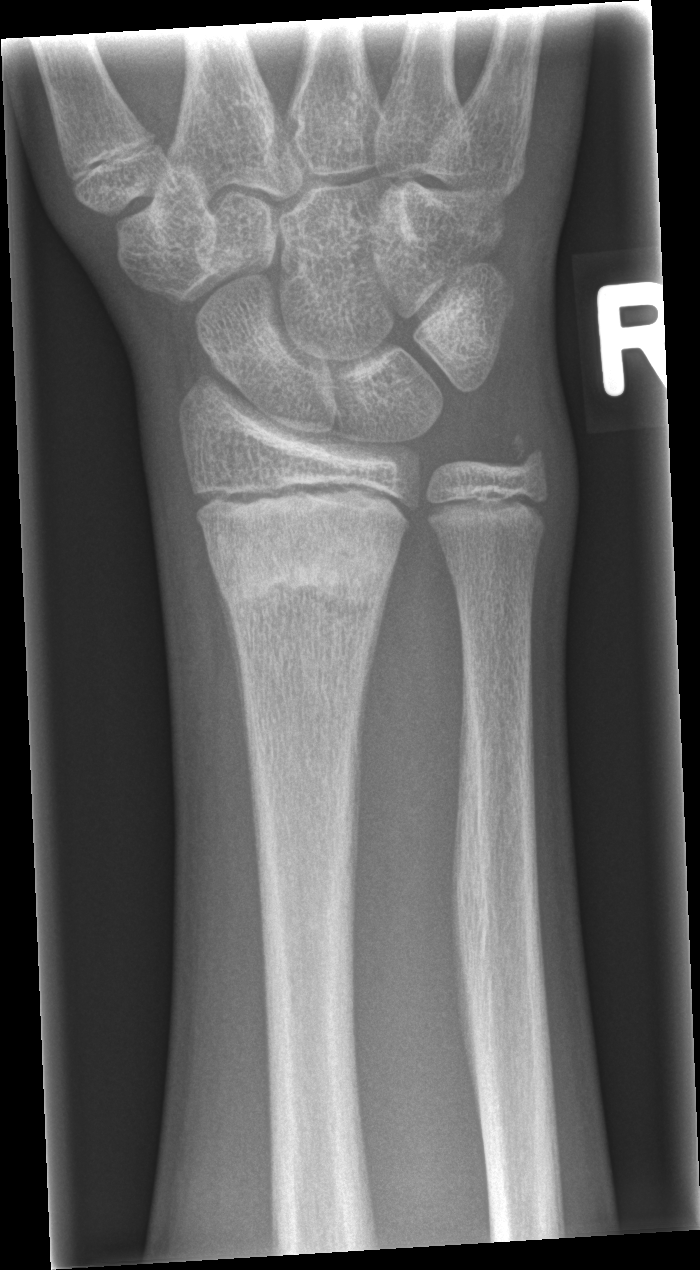

AP projection; Rt wrist X-ray; pediatric patient (boy, age 13) —
Bone fracture = 2 @ [205, 505, 405, 624], [493, 427, 557, 493]
AO/OTA = 23r-M/3.1; 23u-E/7
Periosteal new bone = [208, 555, 248, 777] [356, 565, 395, 766]